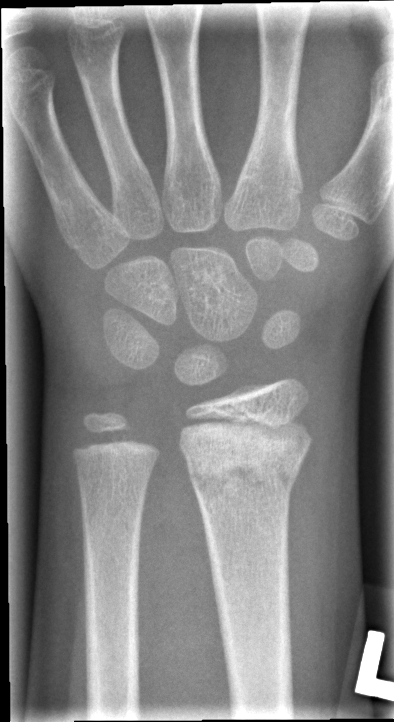
L pediatric wrist radiograph, AP view, 7.6-year-old female, index exam, acquired on Siemens
  # bounding boxes in image-pixel xyxy
  ao: 23r-M/2.1
  fracture: 1 @ <184,435>-<316,513>